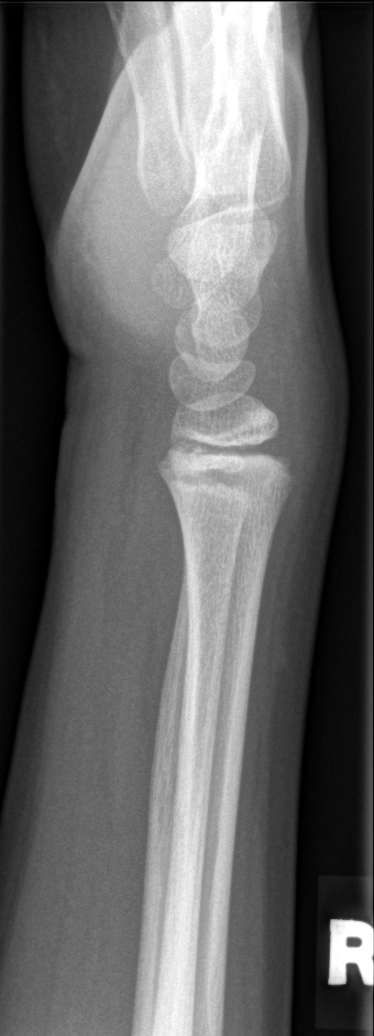 Right wrist pediatric wrist radiograph | lat projection | 9.9-year-old male —
Coordinates are [x1, y1, x2, y2] in image pixels.
Fx: none.
Soft-tissue finding: bbox(260, 294, 350, 497).
Pronator quadratus fat-pad sign — bbox(114, 452, 186, 731).